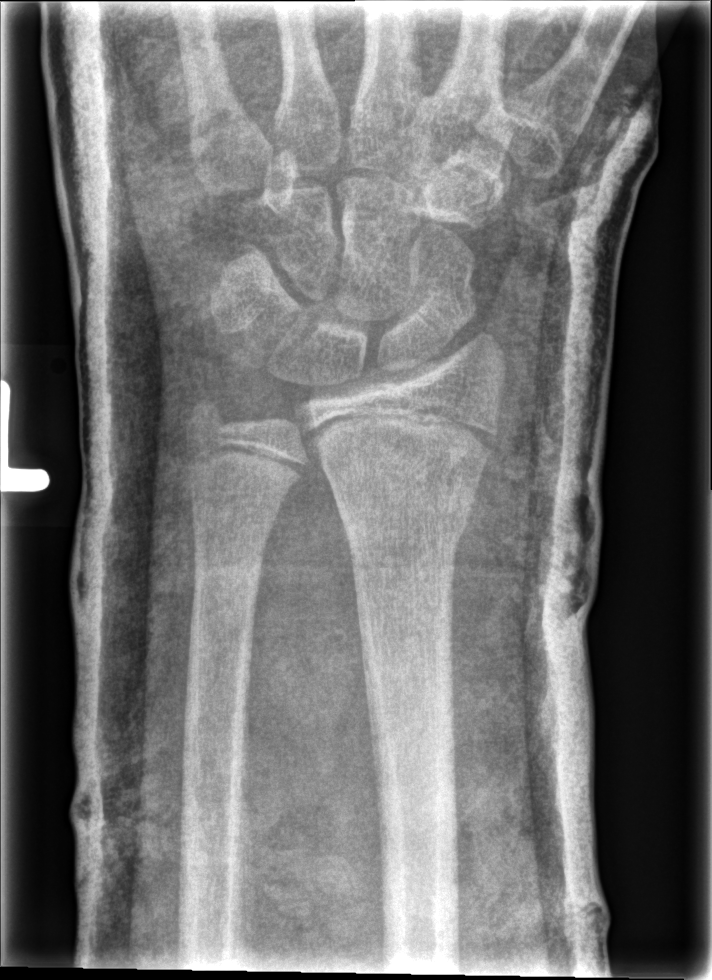
L wrist plain film | PA/AP projection | follow-up | cast present
(boxes as x1,y1,x2,y2 (top-left / bottom-right, pixel units))
Fx: 1 @ [x1=318, y1=432, x2=481, y2=547]
AO/OTA: 23r-M/2.1